AP; L pediatric wrist radiograph; 6.6-year-old female; Siemens — 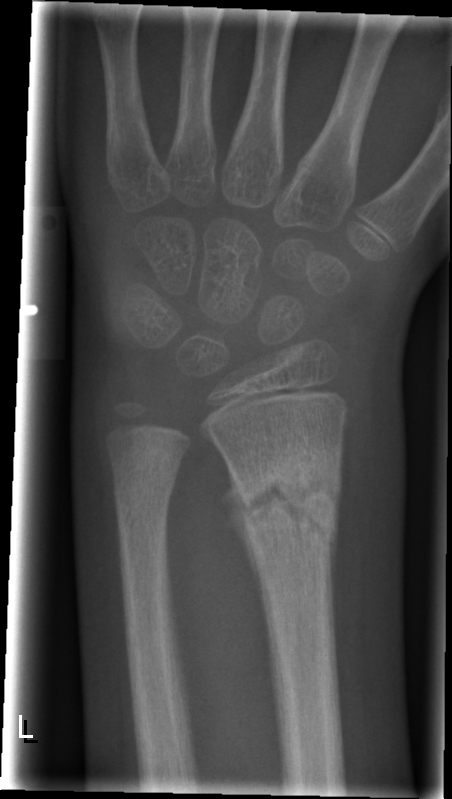 Q: Any periosteal thickening?
A: Periosteal reaction: [x1=221, y1=467, x2=267, y2=654]; [x1=327, y1=479, x2=343, y2=614]
Q: AO code?
A: AO code 23r-M/3.1; 23u-M/2.1
Q: Bone density?
A: Reduced bone mineral density
Q: Fracture present?
A: Bone fracture: [x1=233, y1=444, x2=346, y2=547] [x1=109, y1=447, x2=184, y2=516]